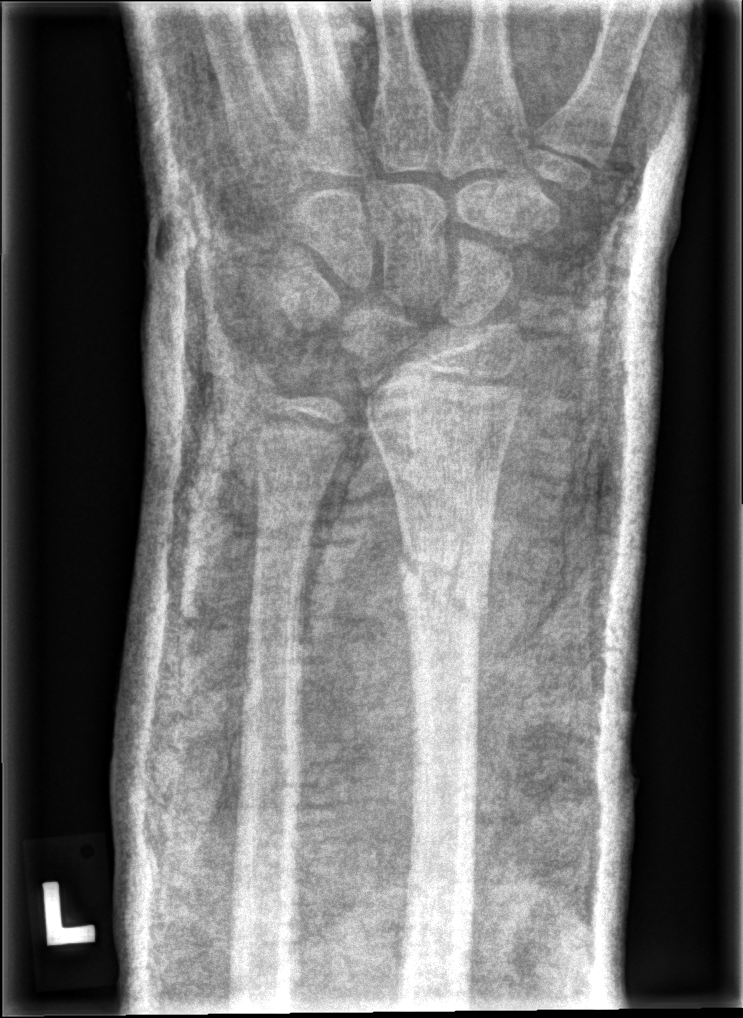
Left wrist XR; AP; subsequent exam; cast in situ.
{
  "_coords": "coordinates are [x1, y1, x2, y2] in image pixels",
  "fracture": "392 545 495 630\n  252 483 326 543",
  "ao": "23r-M/3.1; 23u-M/2.1"
}